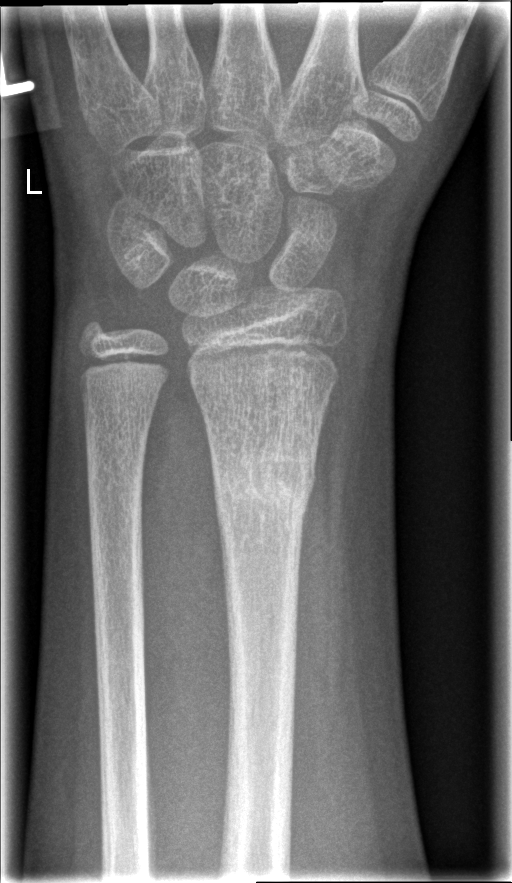
Frontal view | Lt plain radiograph of the wrist | 73.7 mm image width —
Q: Any fracture seen?
A: Fx — (left=205, top=434, right=319, bottom=526)
Q: AO code?
A: AO code 23r-M/2.1